L pediatric wrist radiograph · oblique projection · initial study · 422 x 592 px:
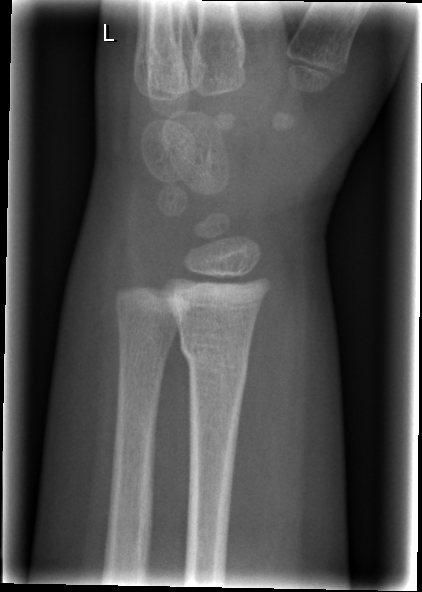

Fracture classified AO/OTA 23r-M/2.1. Bone fracture identified at <177,328>-<253,385>.